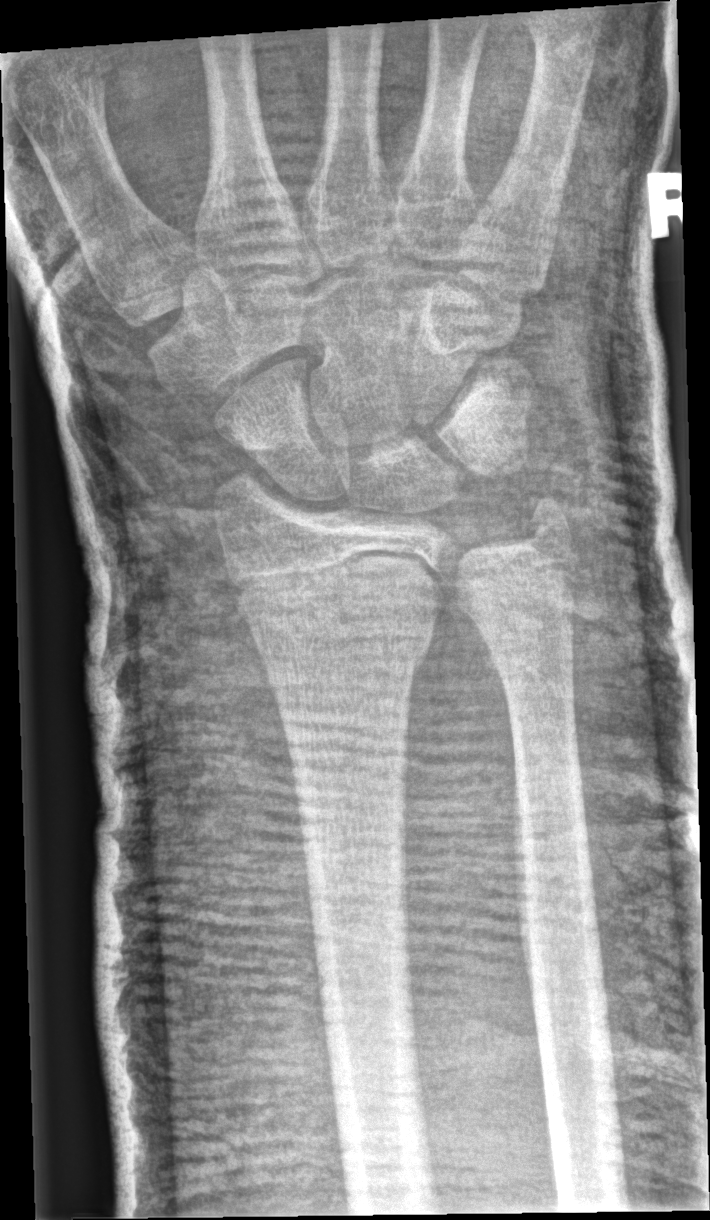

PA projection, right plain radiograph of the wrist, 13.1-year-old male, subsequent exam, 102.2 mm image width.
• AO/OTA classification: 23r-M/3.1; 23u-E/7.
• Two Fx at bbox(234, 576, 446, 695); bbox(518, 491, 582, 566).